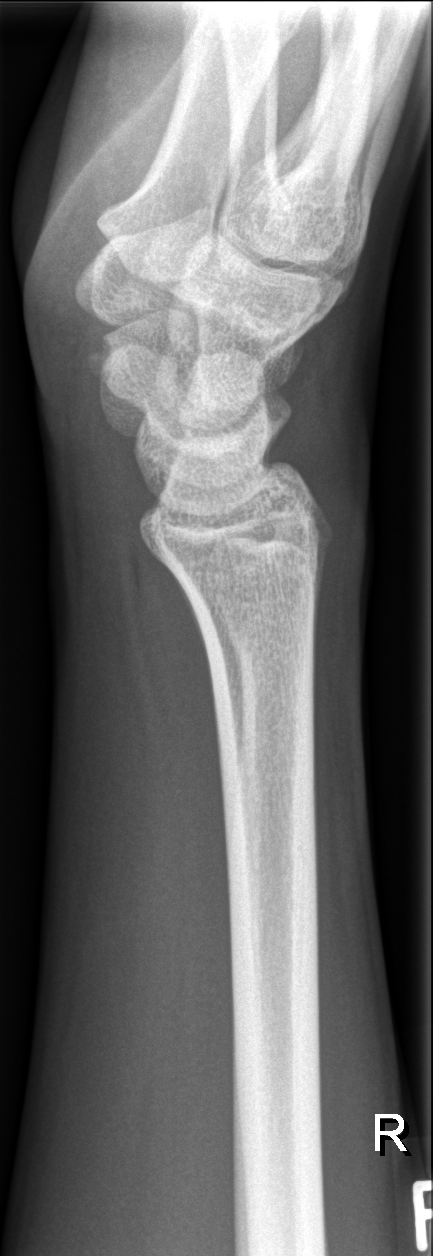

Lateral | R wrist plain film | 18.6-year-old boy | findings marked uncertain by the reading radiologist —
bone variant = 1 @ 78 321 135 407
bone fracture = none labeled